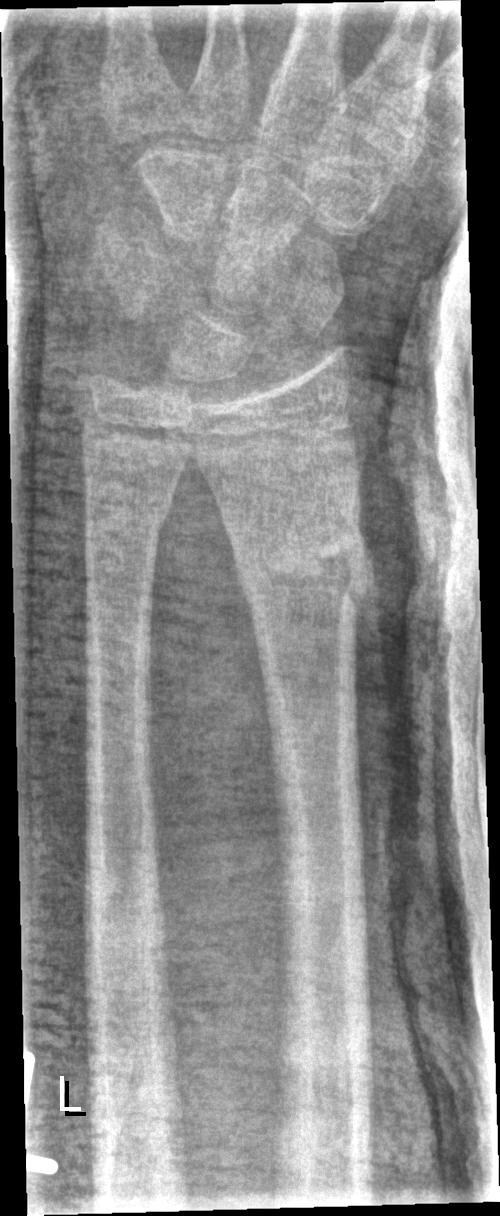
PA | Lt wrist radiograph | 12.5y M | cast present | 72.0 mm image width:
Fracture = 2 @ bbox(224, 511, 379, 626), bbox(81, 487, 176, 548)
AO classification = 23r-M/3.1; 23u-M/2.1